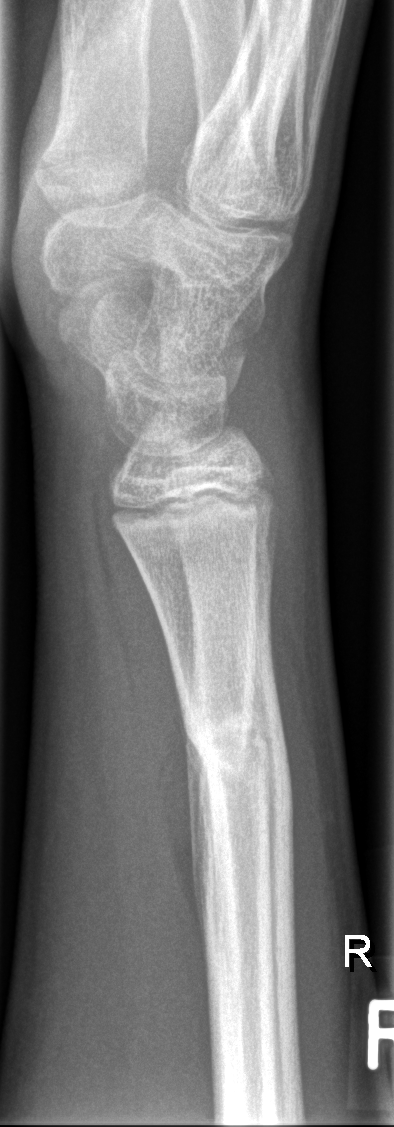

Lateral · R wrist X-ray · 12.5y M · follow-up study · image width 56.7 mm · 394x1127 —
Findings: (boxes as x1,y1,x2,y2 (top-left / bottom-right, pixel units)) AO/OTA classification: 23-M/3.1. Bone fracture identified at (172, 683, 295, 811).